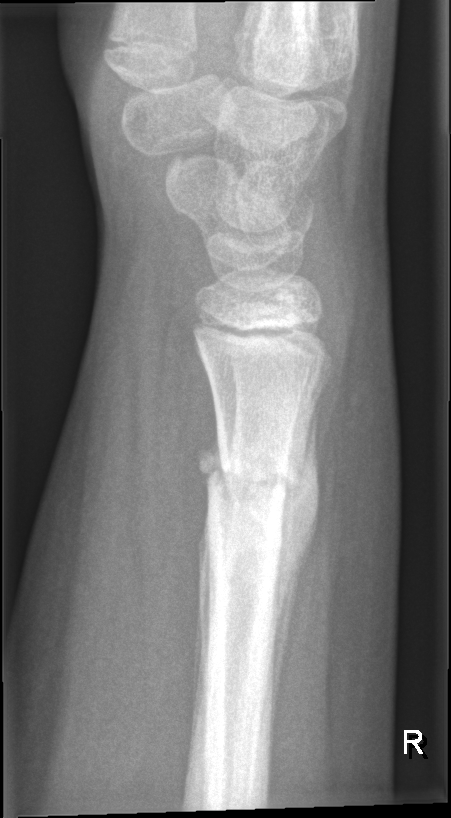

Lateral projection · Rt wrist XR · subsequent exam · 64.9 mm image width —
* Coordinates are [x1, y1, x2, y2] in image pixels.
* Bone fracture — [204, 450, 304, 514].
* AO/OTA classification: 23r-M/3.1; 23u-M/2.1; 23u-E/7.
* Periosteal reaction — [270, 395, 321, 731], [195, 424, 231, 503].
* Reduced bone mineral density.